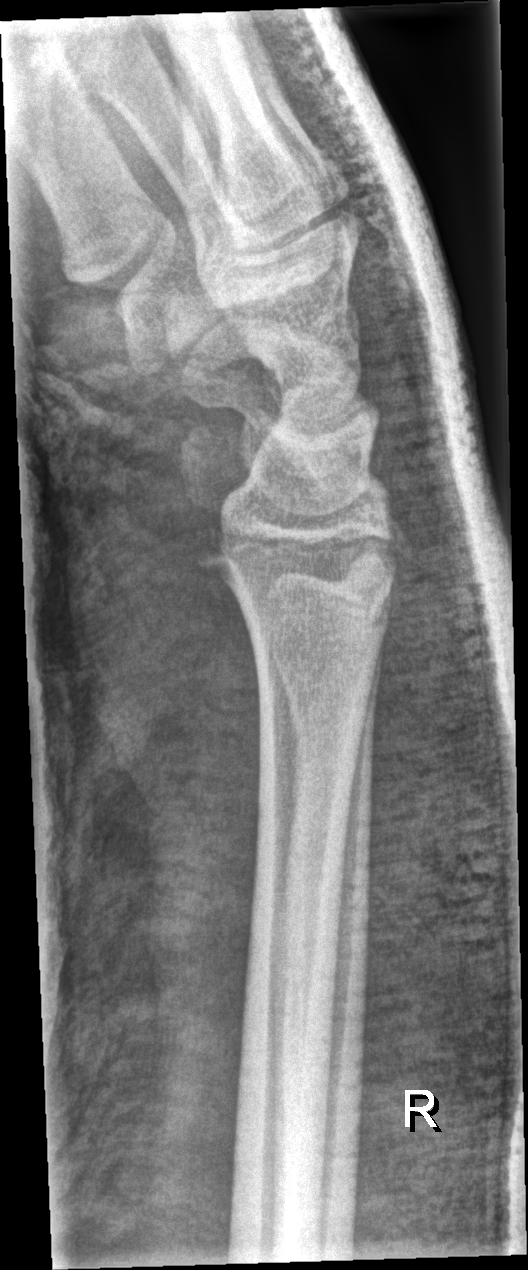

Lateral view | R plain radiograph of the wrist | subsequent exam | detector: Siemens
{"ao": "23r-E/2.1", "fracture": "1 @ [200, 511, 406, 609]"}